Lt wrist plain film · posteroanterior · in cast.
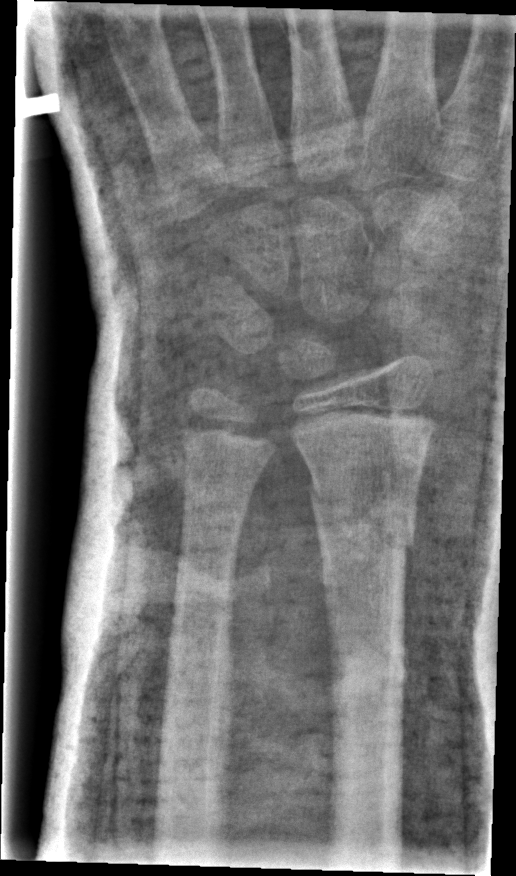

(pixel coordinates, top-left origin, xyxy)
Fx = 303 478 420 554